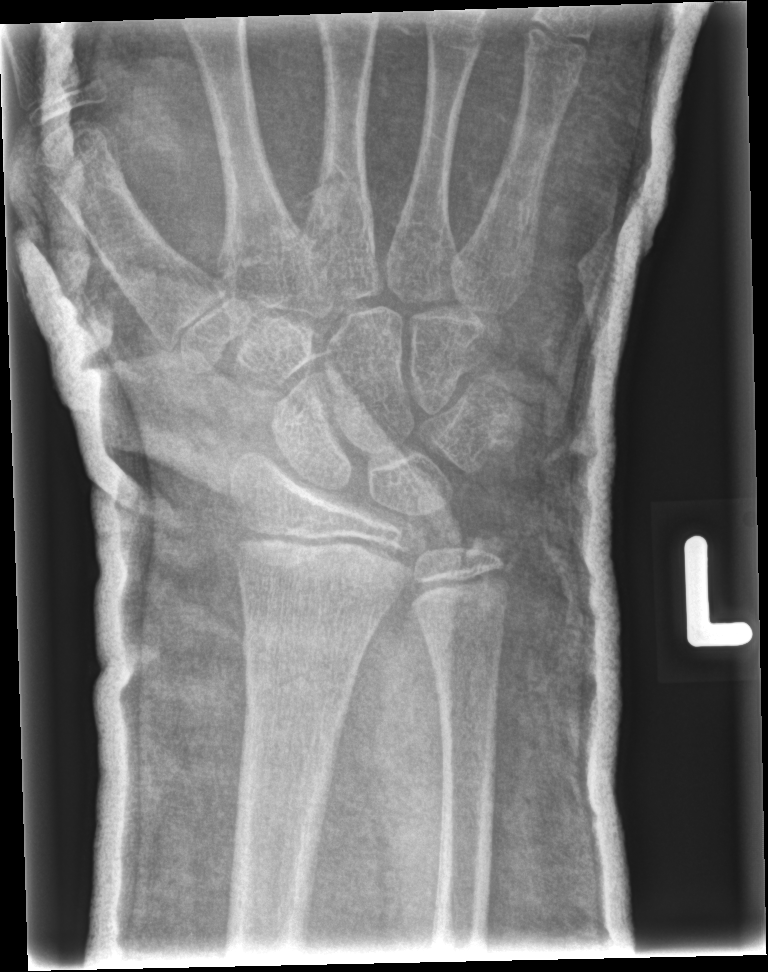

Frontal projection; Lt wrist X-ray; 11.4y M; detector: Siemens; 768 by 972 pixels —
Two Fx at [x1=237, y1=612, x2=371, y2=685]; [x1=453, y1=518, x2=517, y2=582].